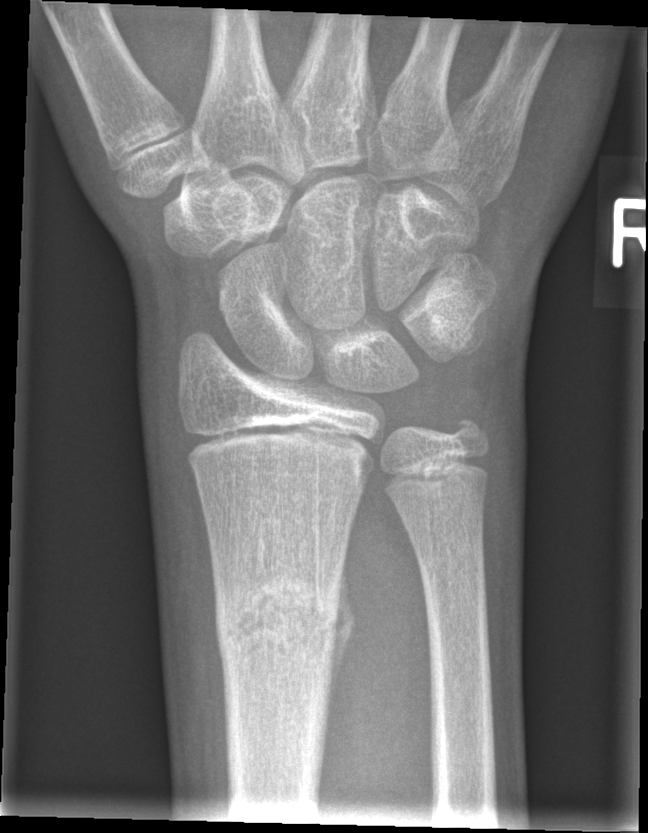

Rt wrist radiograph | AP view | boy, 15.2 yo | 648 by 833 pixels —
periosteal reaction = (326, 560, 356, 733)
AO code = 23r-M/3.1; 23u-M/2.1; 23u-E/7
fracture = (210, 575, 345, 669) (440, 407, 493, 459)